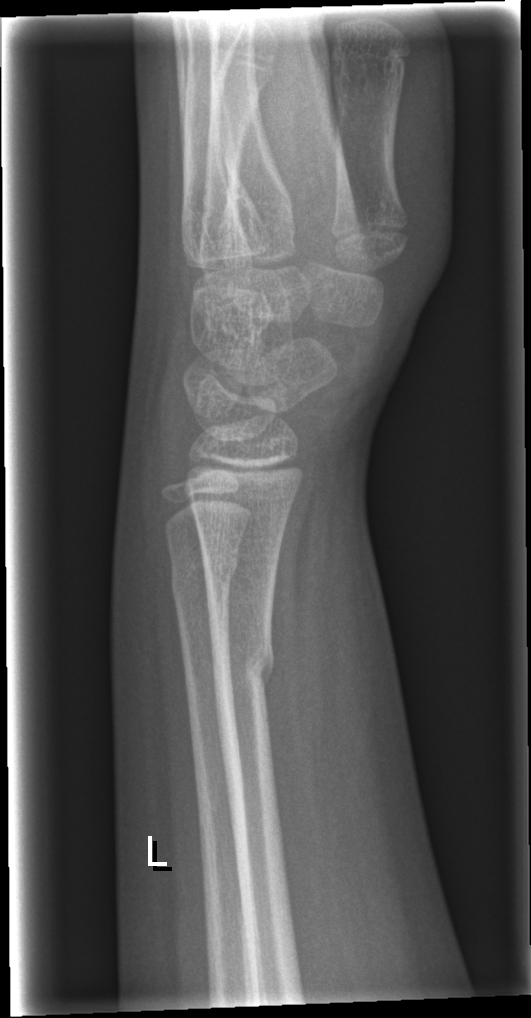

Lt plain radiograph of the wrist; lat view; 8.9y F:
Fx: 2 @ <208,629>-<277,710>, <167,546>-<241,609>